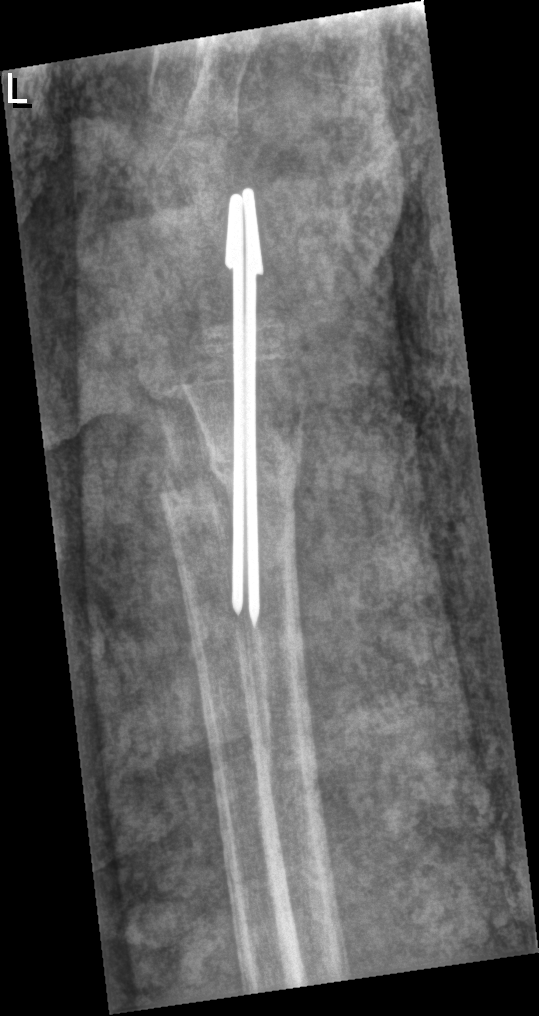

Left wrist XR; lateral view; follow-up; cast present; acquired on Siemens —
FINDINGS — (boxes as x1,y1,x2,y2 (top-left / bottom-right, pixel units)) Fx: (left=208, top=423, right=305, bottom=494), (left=151, top=458, right=226, bottom=516). AO code 23-M/3.1. Metallic hardware — (left=226, top=190, right=263, bottom=625).